Right pediatric wrist radiograph | posteroanterior projection | 10.1-year-old female | detector: Siemens | 67.4 mm image width —
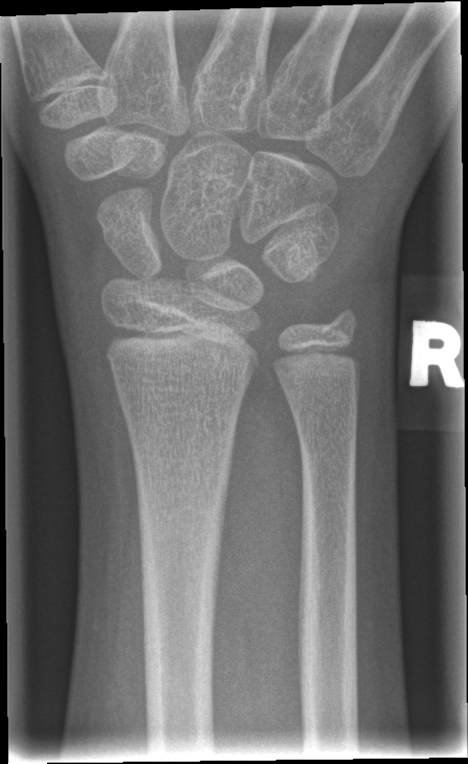 fracture: none labeled